Right wrist radiograph; lateral view; 11.4-year-old male; index exam; image width 50.7 mm:
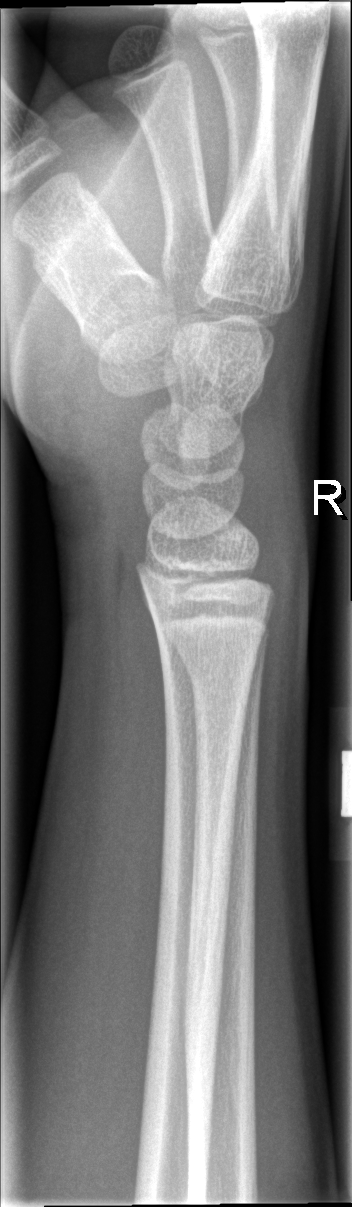

bone fracture: none labeled